Lat view | L plain radiograph of the wrist | detector: Siemens 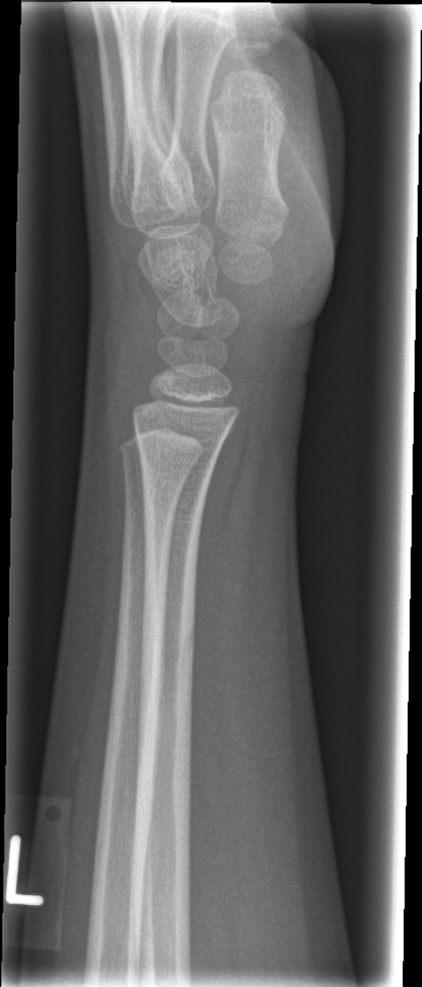
No fracture labeled.